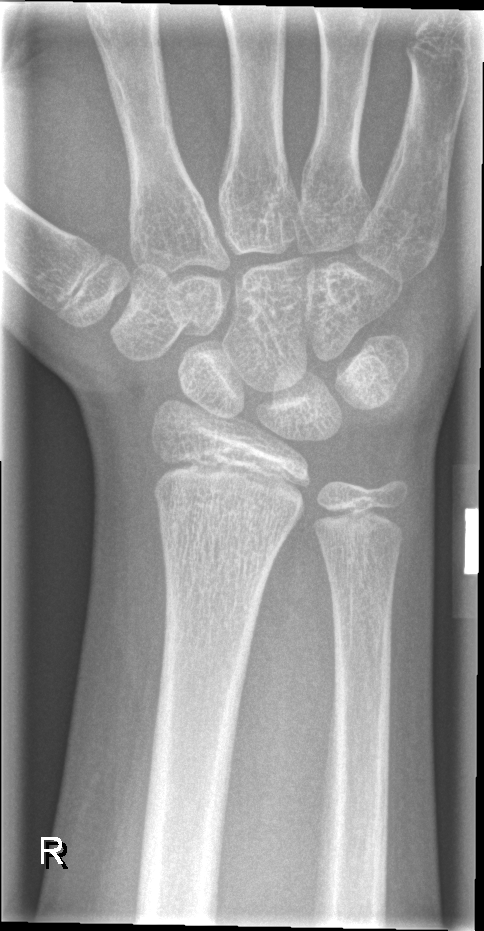
R pediatric wrist radiograph; PA view; index exam:
fracture: none labeled